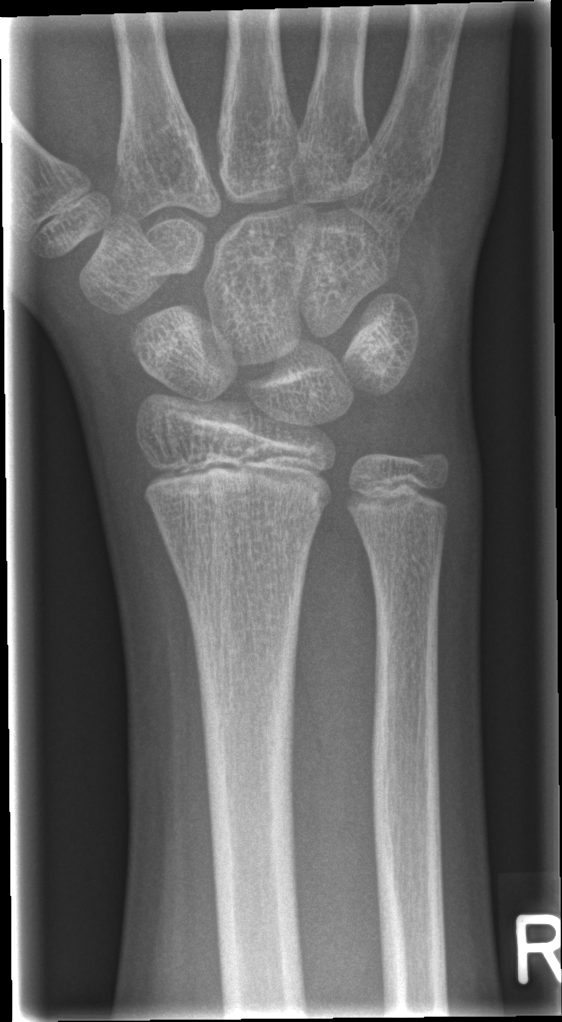

Rt wrist XR · PA/AP view · 11.5y M · 80.9 mm image width.
No fracture annotation.